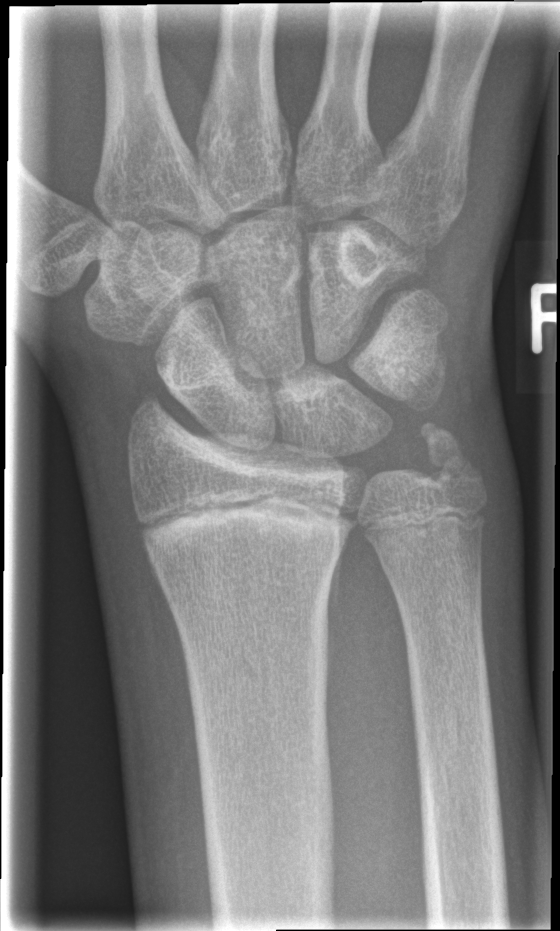

PA/AP view · right wrist plain film · 560 x 931 px —
FINDINGS — (coordinates are [x1, y1, x2, y2] in image pixels) AO code 23r-E/2.1; 23u-E/7. Decreased bone density (osteopenia). Fx — [x1=128, y1=473, x2=357, y2=584] [x1=415, y1=417, x2=490, y2=504].